Right wrist radiograph | frontal projection | initial study —
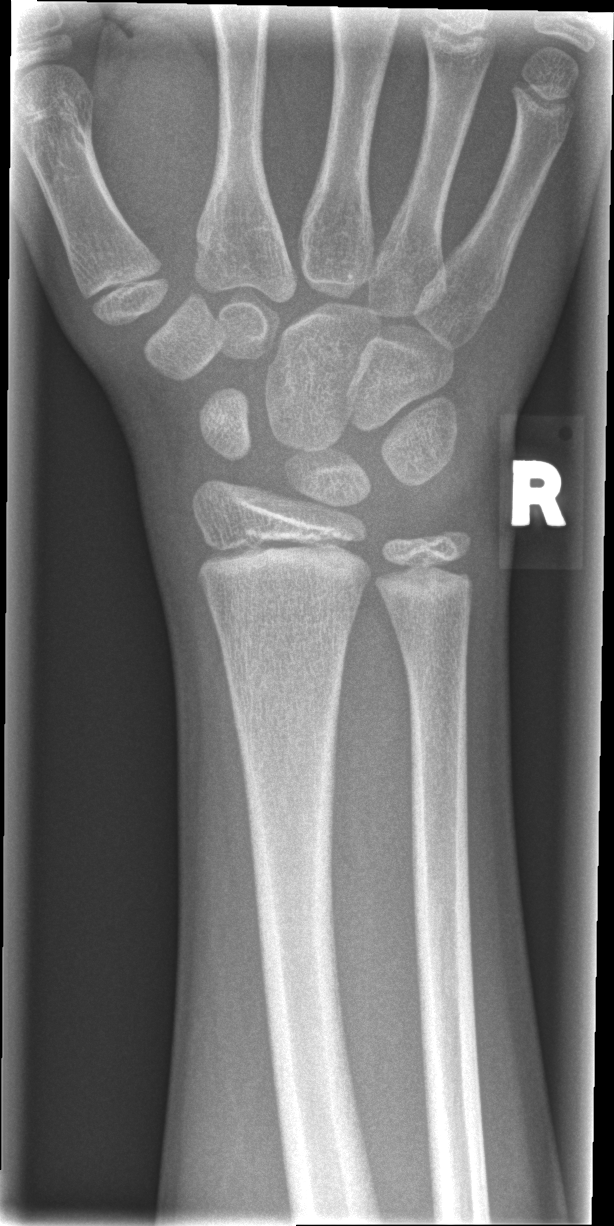
FINDINGS — No Fx annotated.